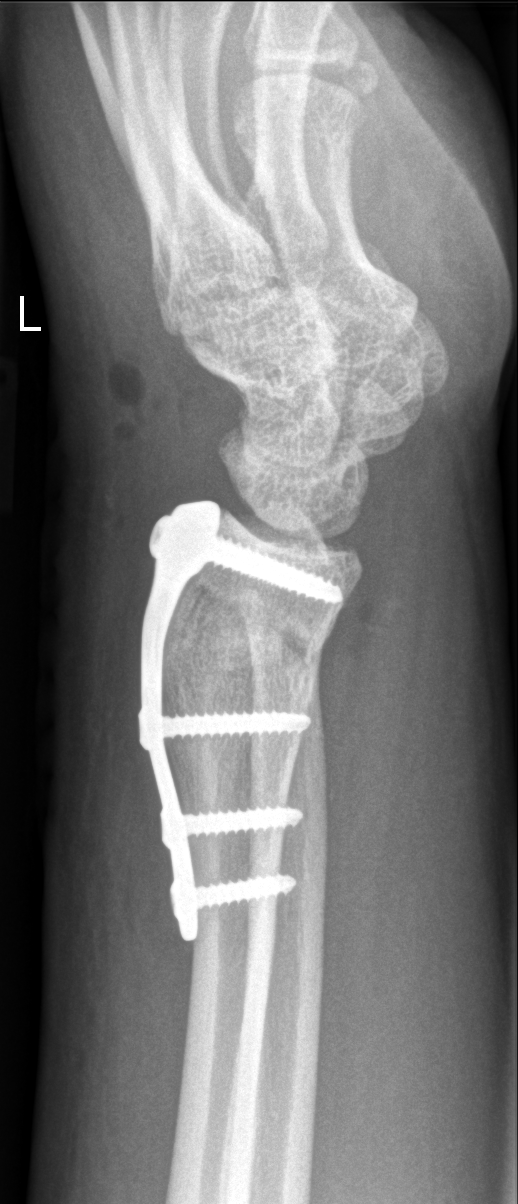 Lateral projection · left wrist pediatric wrist radiograph · 14.3y M · follow-up study
FINDINGS — (bounding boxes in image-pixel xyxy) Metallic hardware identified at [x1=132, y1=494, x2=345, y2=950]. AO code 23r-M/3.1; 23u-E/7. One Fx at [x1=176, y1=585, x2=333, y2=687]. One soft tissue abnormality at [x1=67, y1=128, x2=229, y2=504].